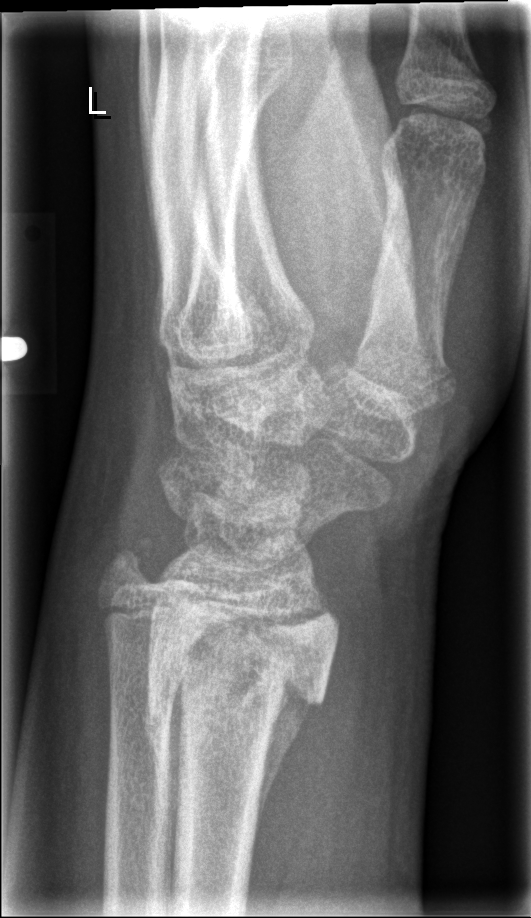

Lateral view | left wrist XR | follow-up
  # bounding boxes in image-pixel xyxy
  fracture: 2 @ 148 587 340 817
  98 538 159 598
  periostealreaction: 252 675 320 870
  ao: 23r-M/3.1; 23u-E/7